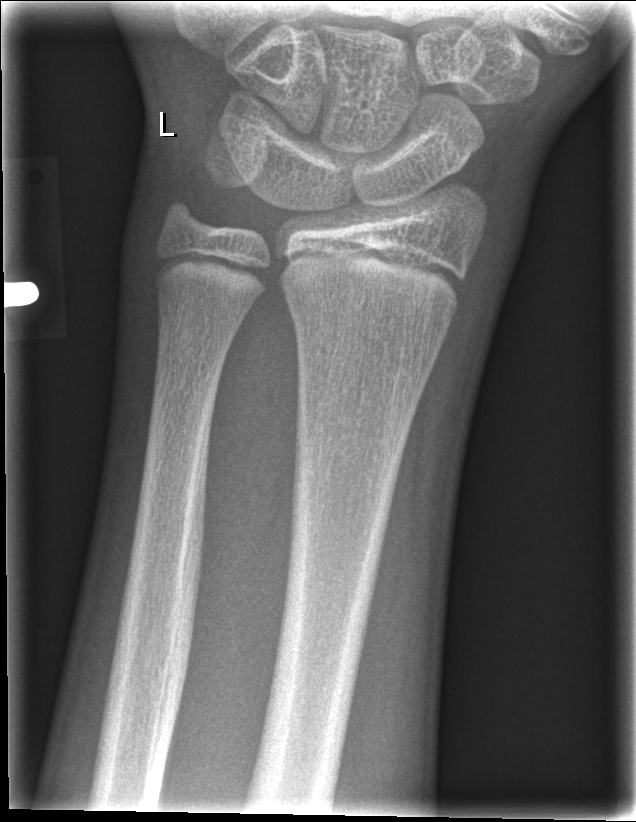
Posteroanterior view, left wrist plain film, boy, 12.8 yo, 91.6 mm image width —
FINDINGS — Fx: none.